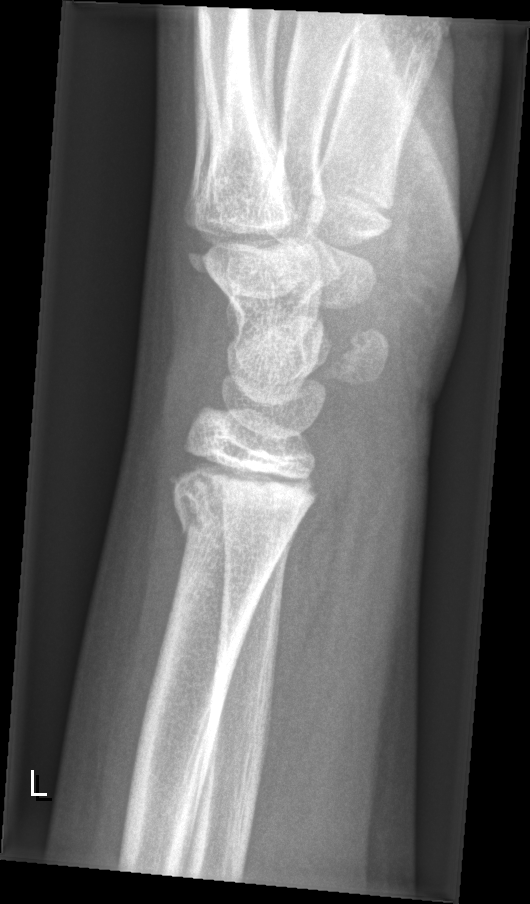
Lateral projection · left pediatric wrist radiograph · index exam · 530 by 904 pixels —
Fx: <167,465>-<321,551>.